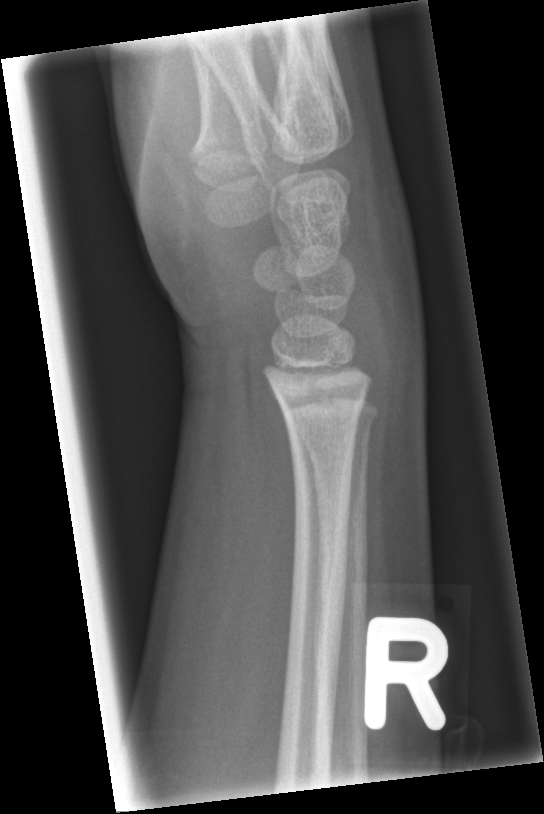 Right wrist XR · lat projection · female, 6.9 yo:
Fx: none labeled